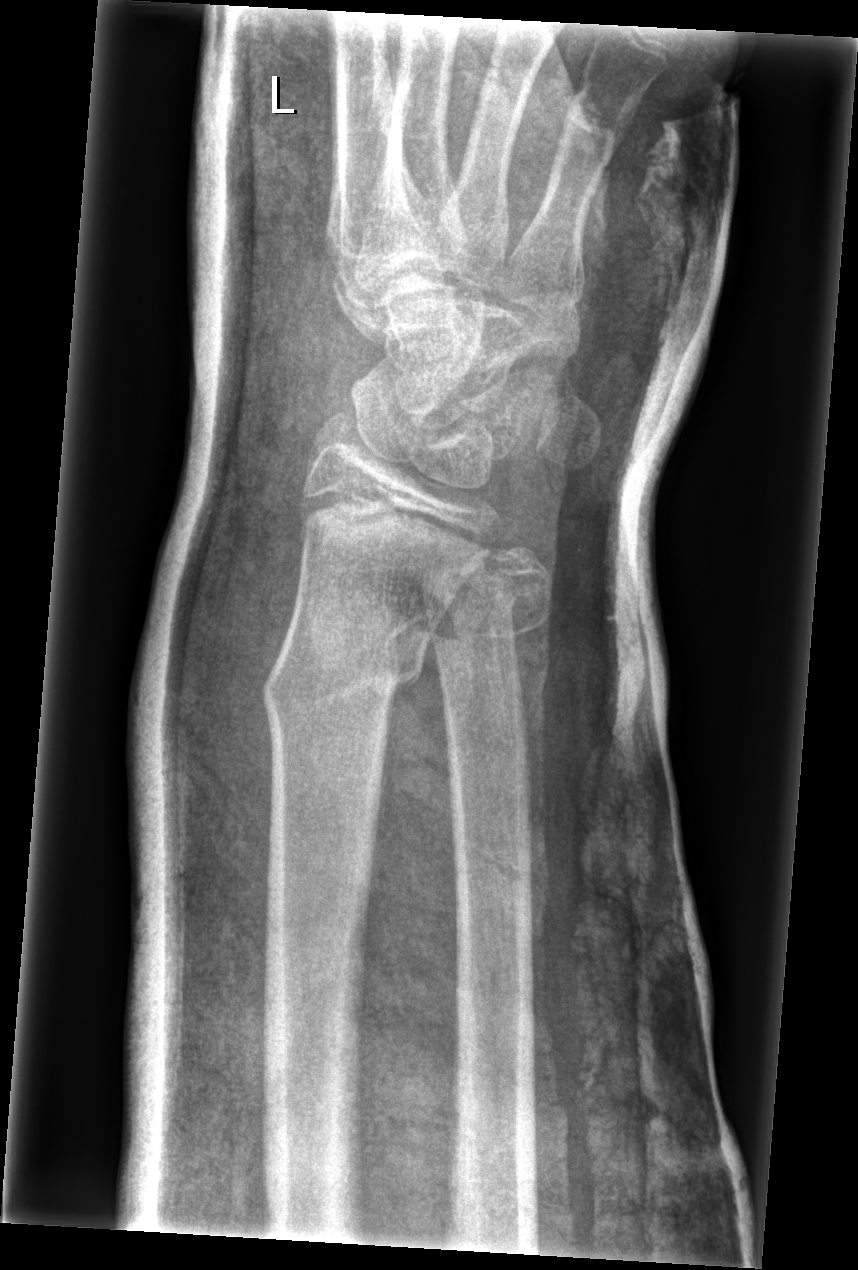 Oblique view · Lt wrist XR · 11.7-year-old girl · in cast —
Q: Is there a fracture?
A: Bone fractures — 256 616 429 717
  416 544 555 642
Q: AO code?
A: AO code 23r-M/2.1; 23u-E/2.1